Lat | left wrist plain film | index exam —
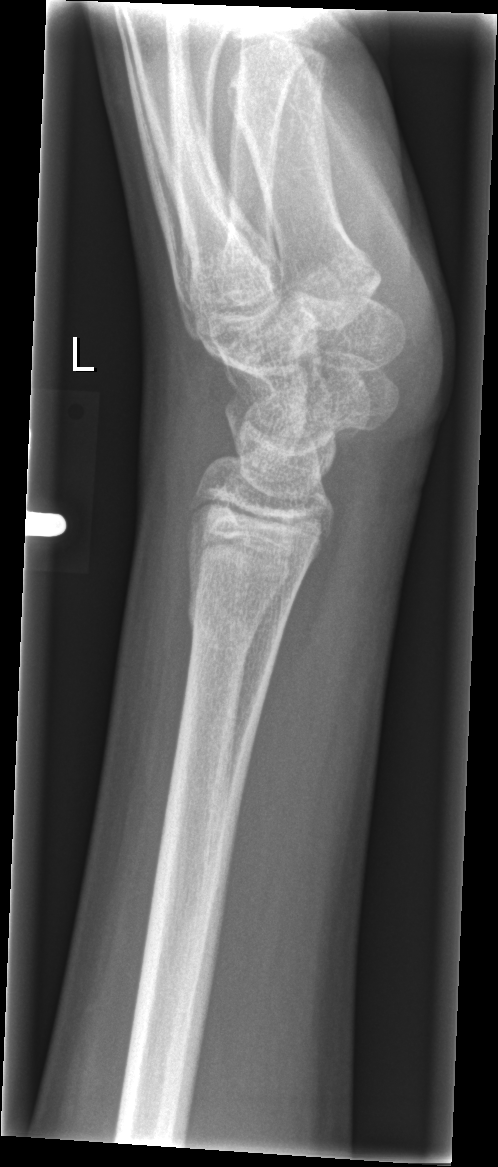
One Fx at [x1=184, y1=589, x2=290, y2=660].